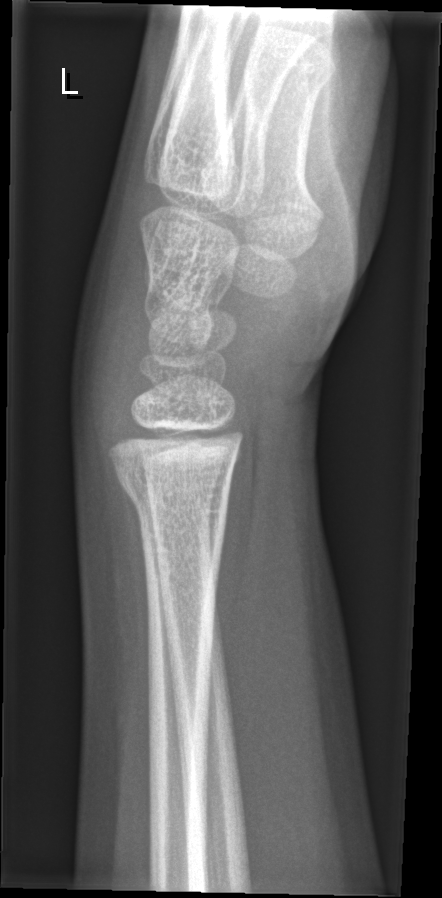
Lateral view, L wrist plain film, 442 by 898 pixels.
FINDINGS: (coordinates are [x1, y1, x2, y2] in image pixels) One bone fracture at [x1=113, y1=459, x2=236, y2=532]. AO/OTA classification: 23r-M/2.1. Soft tissue abnormality — [x1=69, y1=230, x2=148, y2=472].